Lt wrist X-ray, posteroanterior, 10.5-year-old girl, index exam, Siemens: 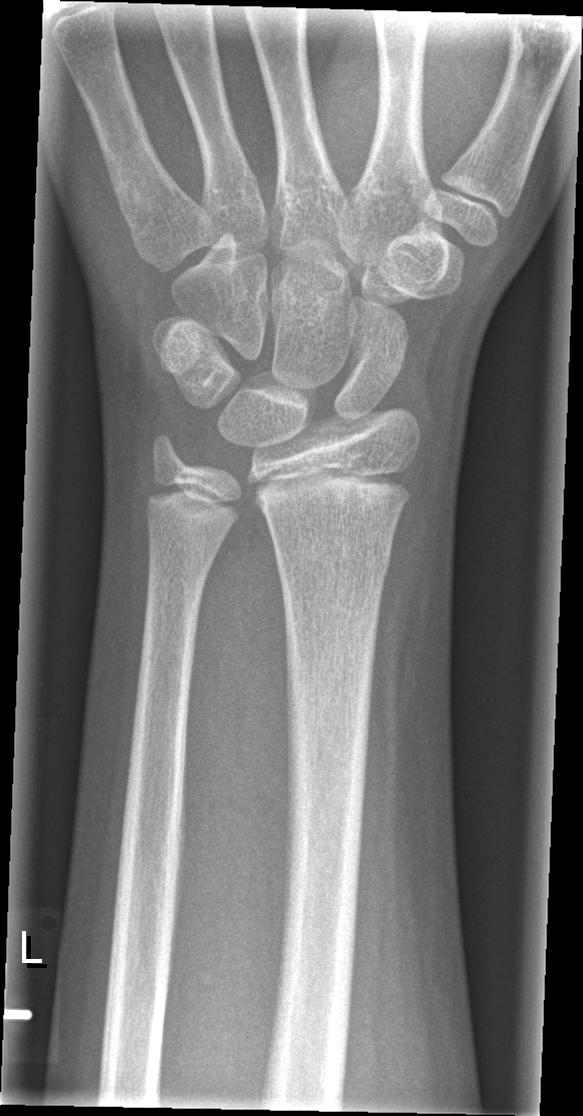
fracture: 1 @ (275, 535, 393, 588)